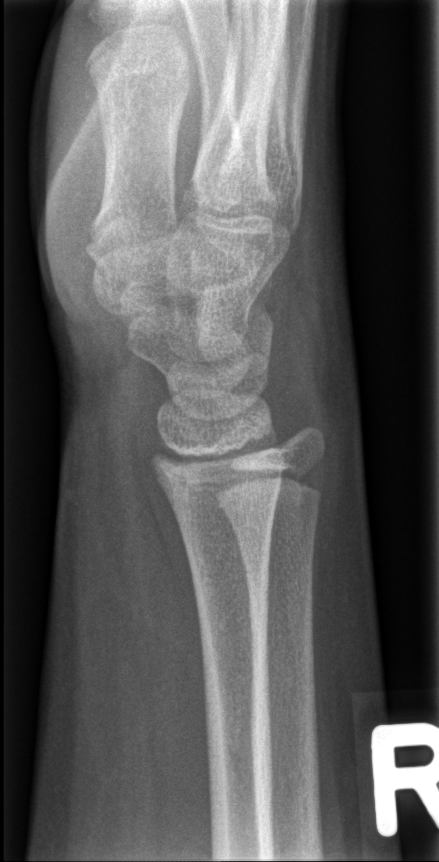

Lateral projection · right wrist plain film · 439 by 862 pixels.
No fracture annotation.